R wrist X-ray, PA projection, initial study — 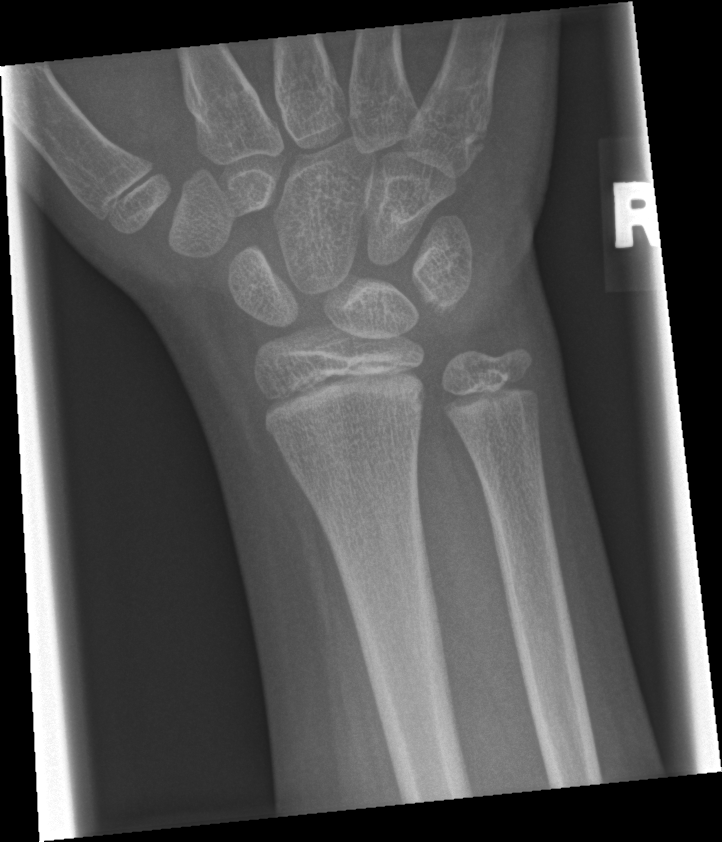   fracture: none labeled